L wrist XR · posteroanterior · 625 by 1222 pixels 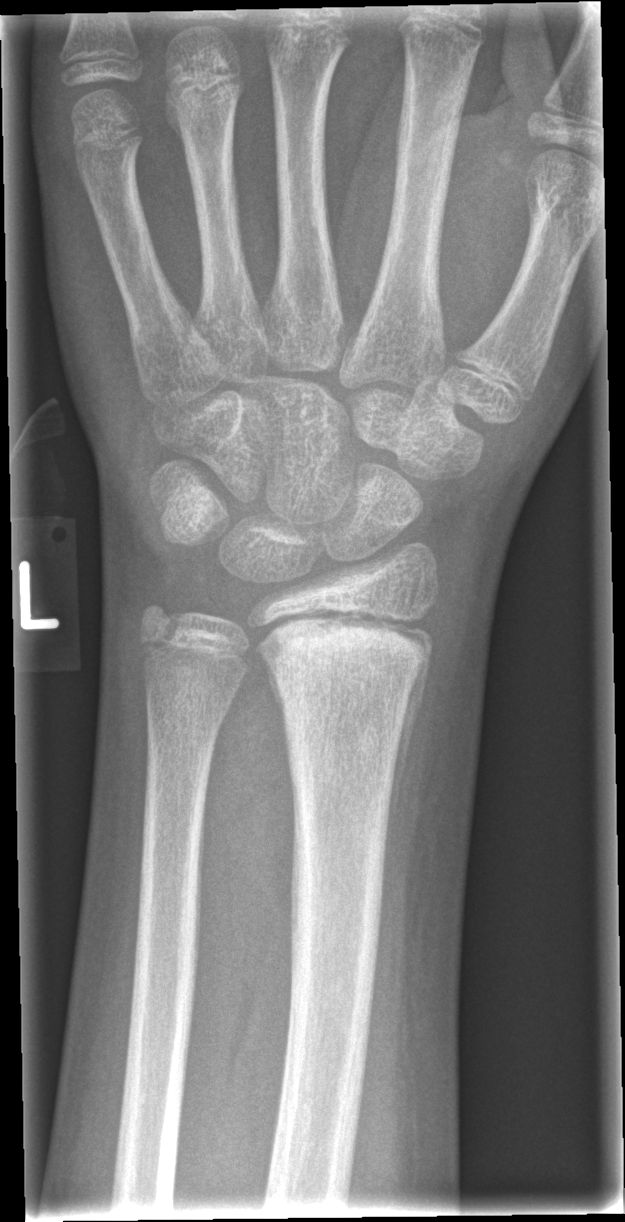
FINDINGS: Two bone fractures at bbox(256, 605, 436, 709), bbox(132, 591, 189, 657). Osteopenic. Two periosteal thickening at bbox(384, 629, 435, 873) bbox(265, 654, 288, 735). Fracture classified AO/OTA 23r-E/2.1; 23u-E/7.